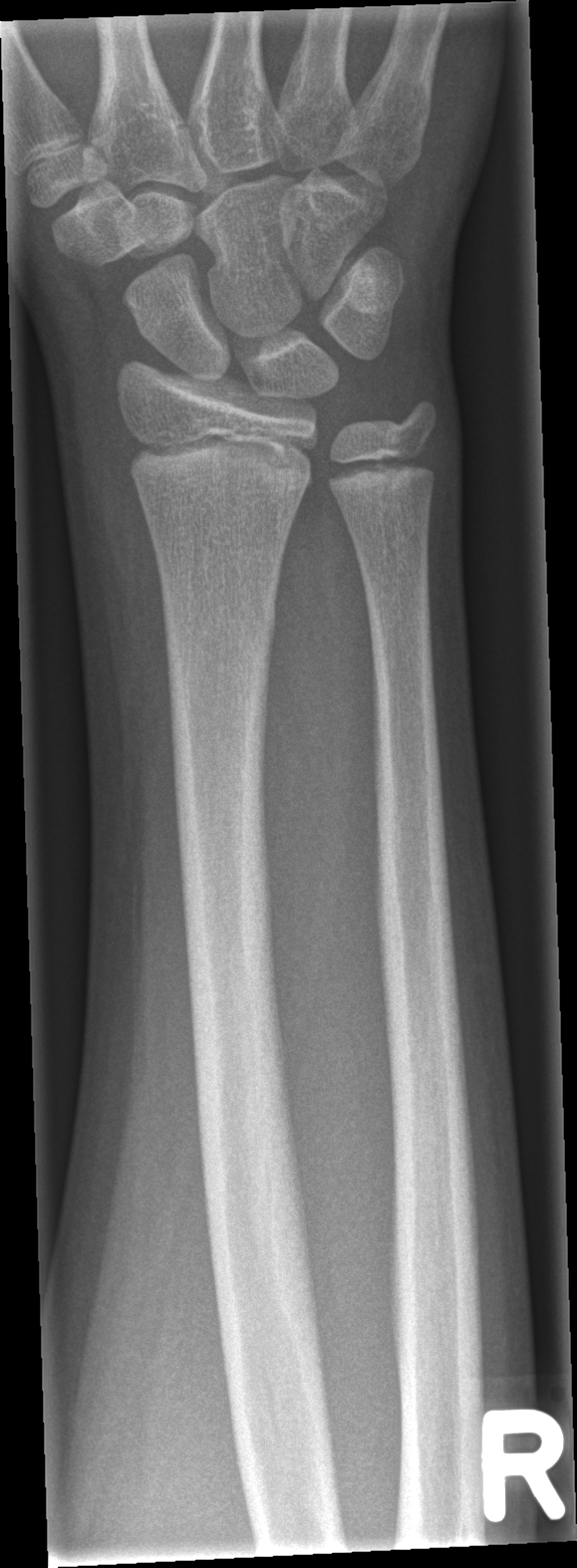

Rt wrist plain film; PA/AP; boy, 11.7 yo.
Fracture = present but not clearly seen in this view